Posteroanterior projection | Rt plain radiograph of the wrist | 12-year-old boy | subsequent exam | detector: Siemens | image size 696x1162 —

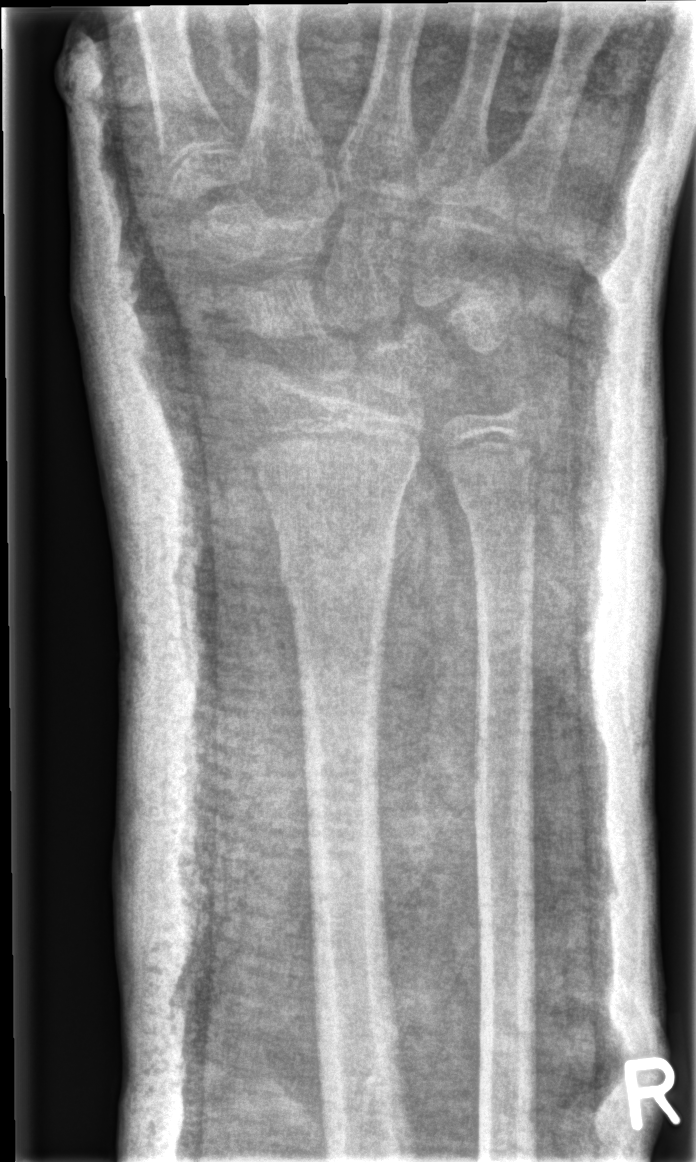 Q: Locate any fractures.
A: Fx: (left=277, top=529, right=398, bottom=604), (left=455, top=480, right=540, bottom=528)